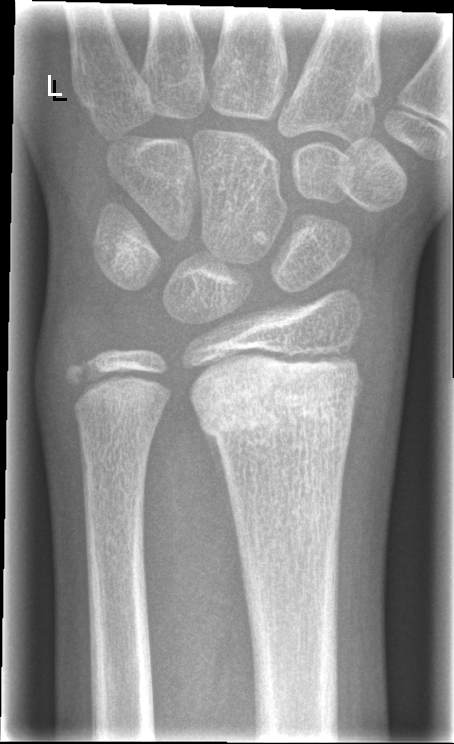
Left wrist radiograph; PA; image 65.4 mm wide
Bone fracture: 2 @ bbox(192, 362, 367, 439); bbox(53, 332, 119, 403)
Periosteal reaction: bbox(203, 428, 239, 551)
AO classification: 23-E/2.1; 23u-E/7